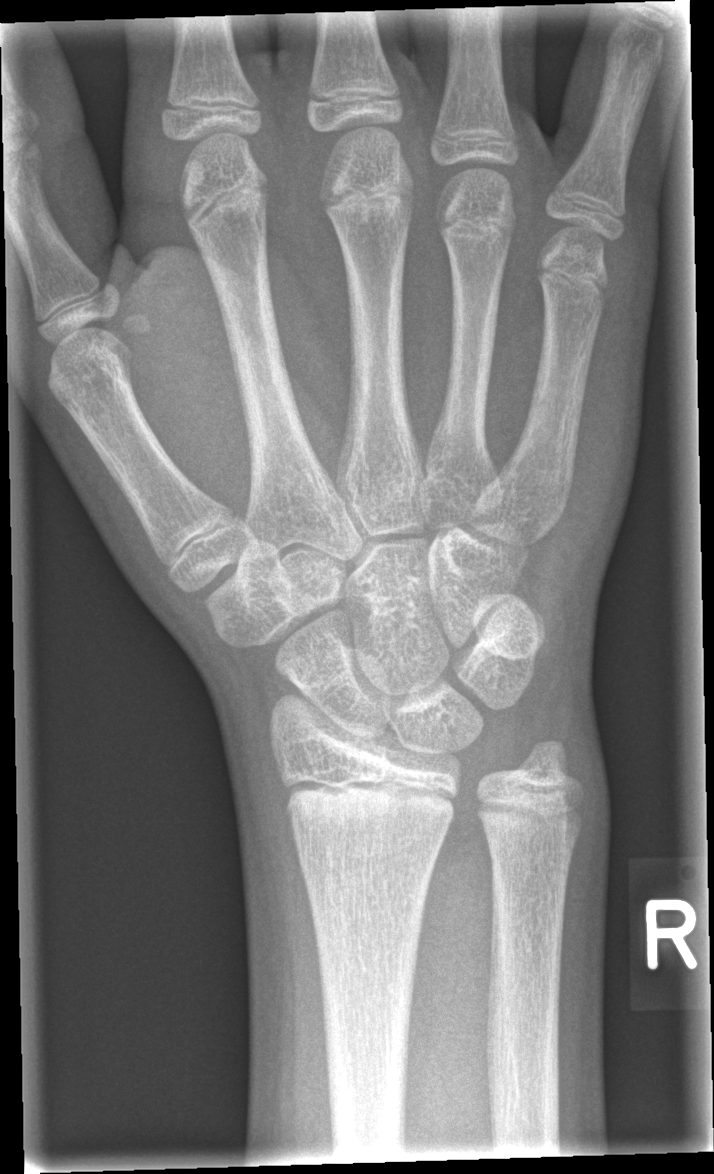

Posteroanterior projection, R pediatric wrist radiograph, girl, 11.7 yo, presentation radiograph, 714 x 1174 px.
Q: Locate any fractures.
A: No fracture annotation